Rt wrist radiograph · AP view · girl, 2.6 yo · detector: Siemens: 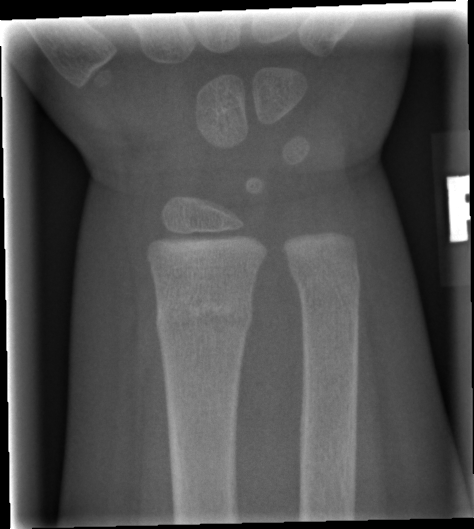

• Fracture identified at [x1=149, y1=290, x2=260, y2=344], [x1=286, y1=258, x2=366, y2=305].
• AO/OTA classification: 23-M/2.1.